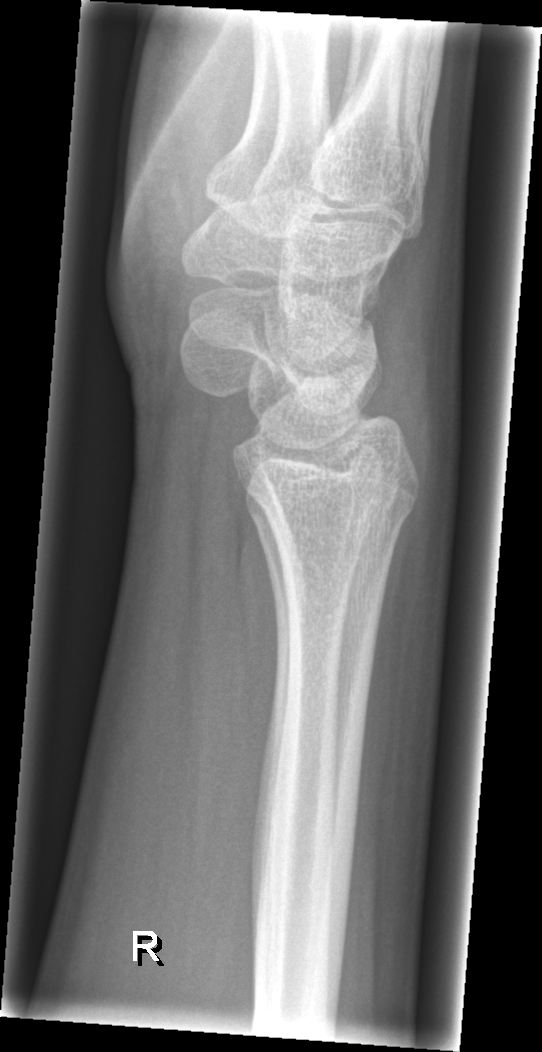 Rt pediatric wrist radiograph; lateral projection; detector: Siemens; 78.0 mm image width.
No fracture labeled.